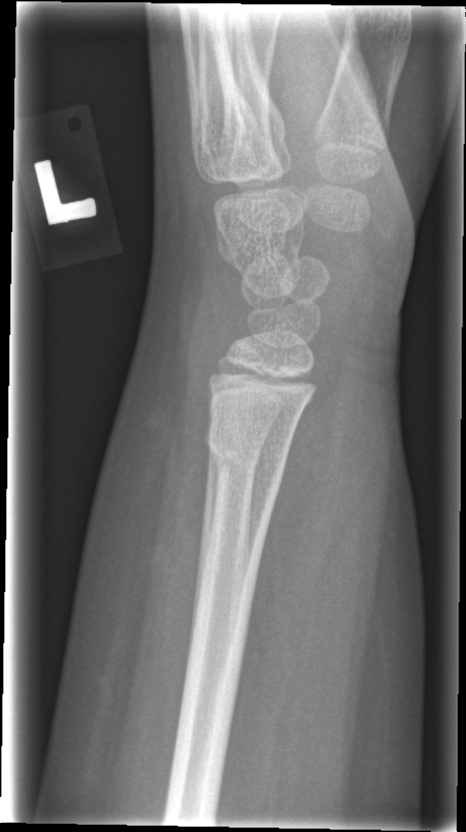
Lateral projection | left wrist pediatric wrist radiograph | 7.6-year-old girl | image 67.1 mm wide
AO code = 23r-M/2.1
Fx = [202, 425, 292, 505]